Posteroanterior, right wrist X-ray, 12.5y M, index exam:

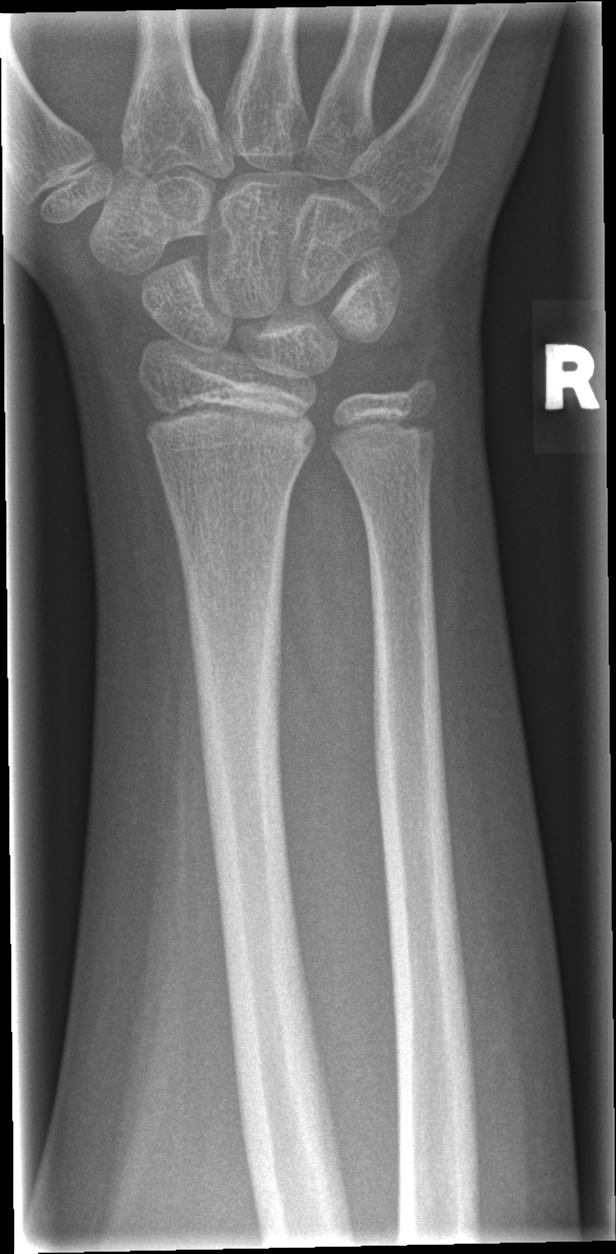

• No Fx annotated.